Right wrist radiograph, lat projection, 11.5y M, presentation radiograph, Siemens, image 75.9 mm wide:

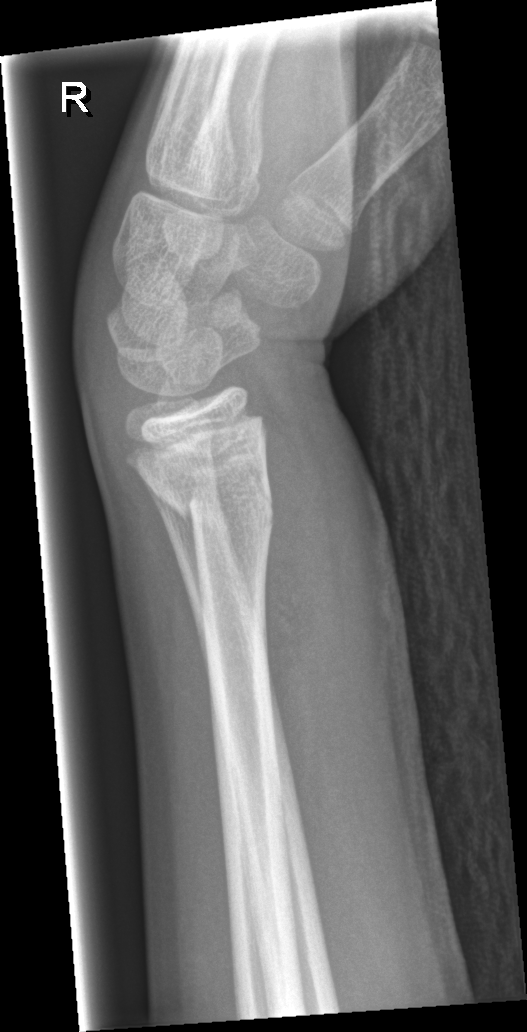 (coordinates are [x1, y1, x2, y2] in image pixels)
Positive pronator fat-pad sign = 1 @ bbox(259, 395, 344, 788)
Bone fracture = bbox(159, 453, 276, 540)
AO code = 23r-M/3.1